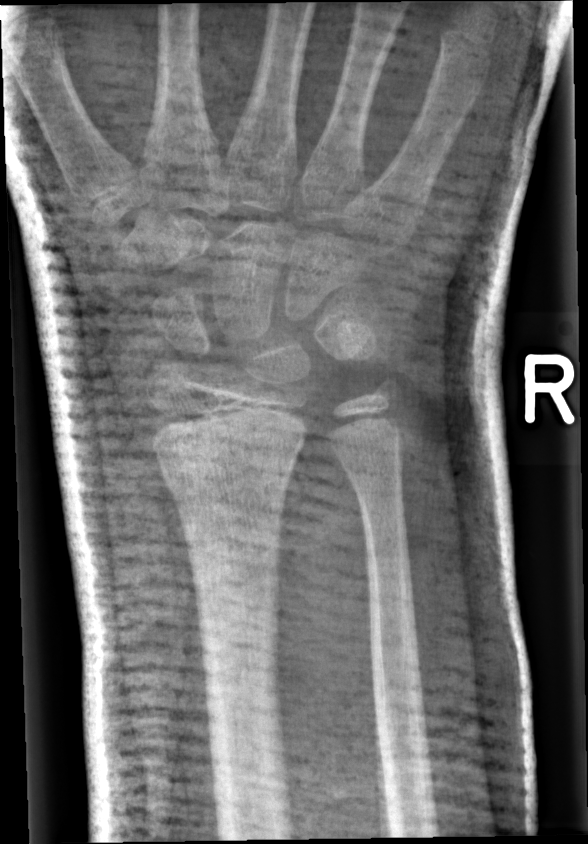

R plain radiograph of the wrist; frontal projection; image width 84.7 mm; 588 x 844 px
AO code = 23r-M/2.1
fracture = present but not clearly seen in this view